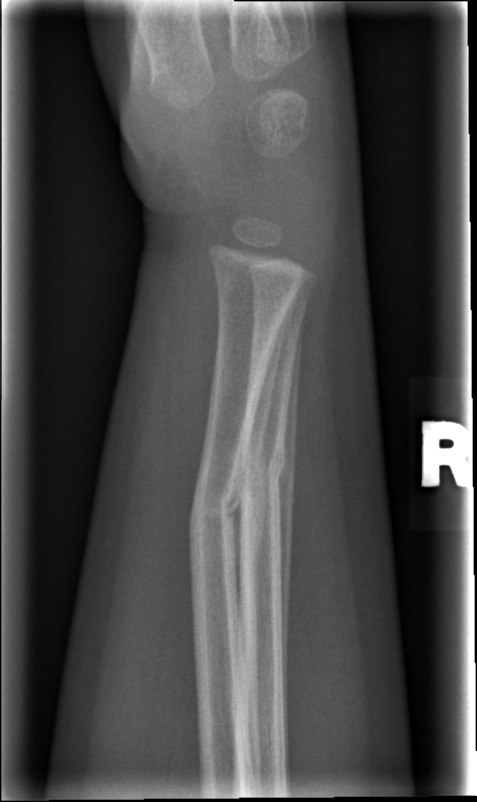
Lateral view, R wrist XR, subsequent exam —
(bounding boxes in image-pixel xyxy)
osteopenia: present
periosteal new bone: 1 @ 272 302 304 759
Fx: 2 @ 184 458 242 572
  239 437 290 523